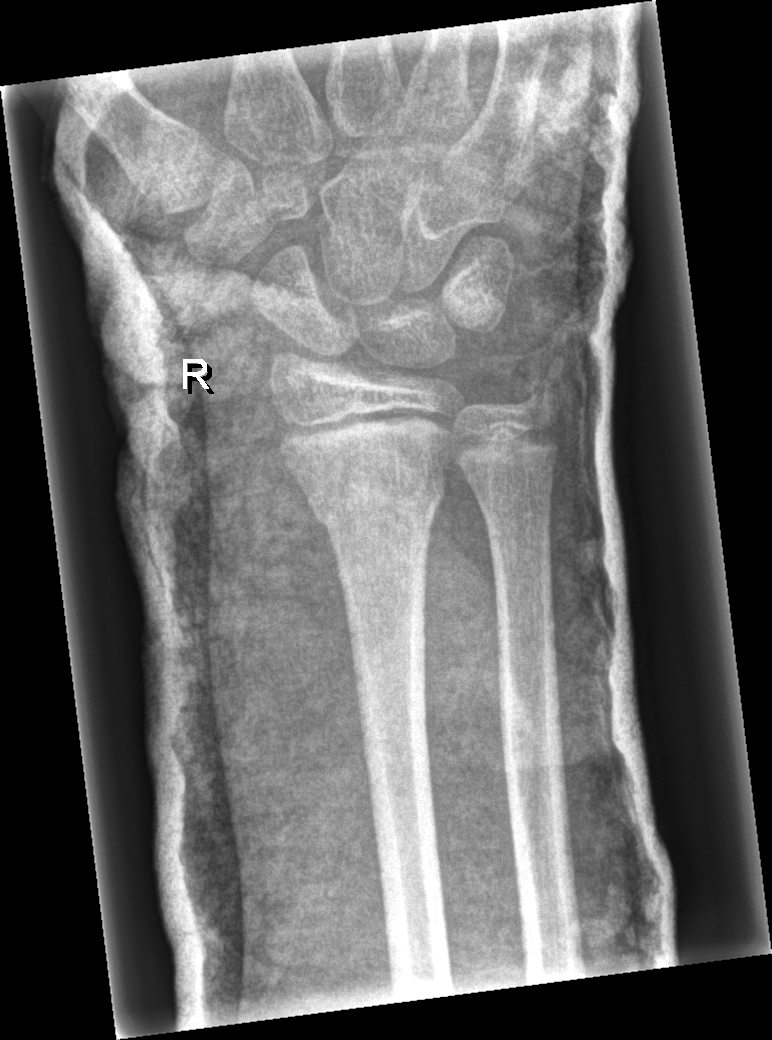

Posteroanterior; Rt plain radiograph of the wrist; 772 by 1040 pixels
fracture: 1 @ [x1=301, y1=464, x2=451, y2=539]